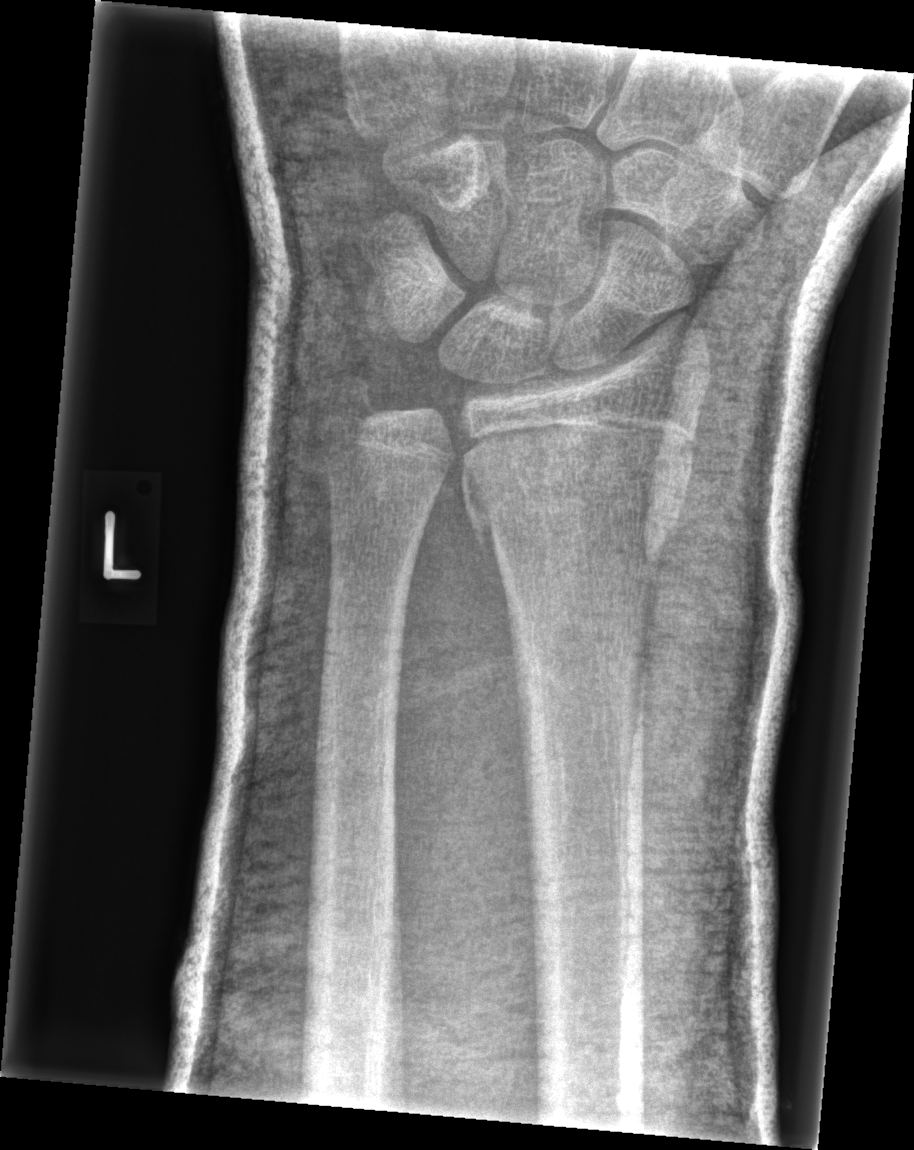 Left wrist plain radiograph of the wrist, PA, acquired on Siemens, 914 by 1150 pixels
Bone fractures — 457 439 693 565 | 322 367 395 443. Fracture classified AO/OTA 23r-M/3.1; 23u-E/7.